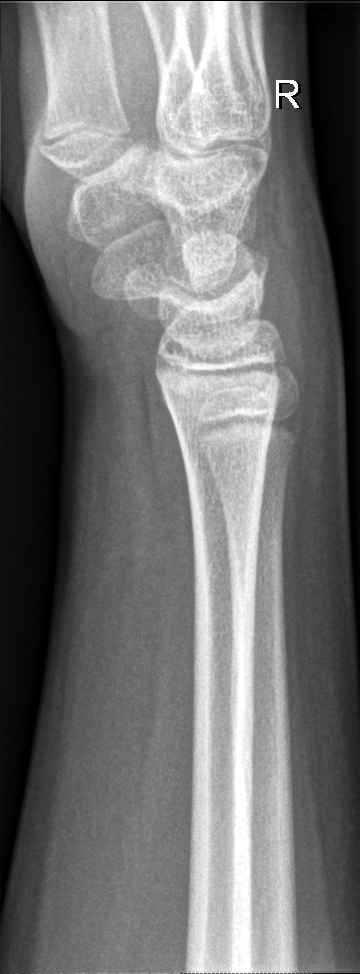

Right wrist X-ray, lat projection, presentation radiograph —
Q: Fracture present?
A: Fracture: none labeled